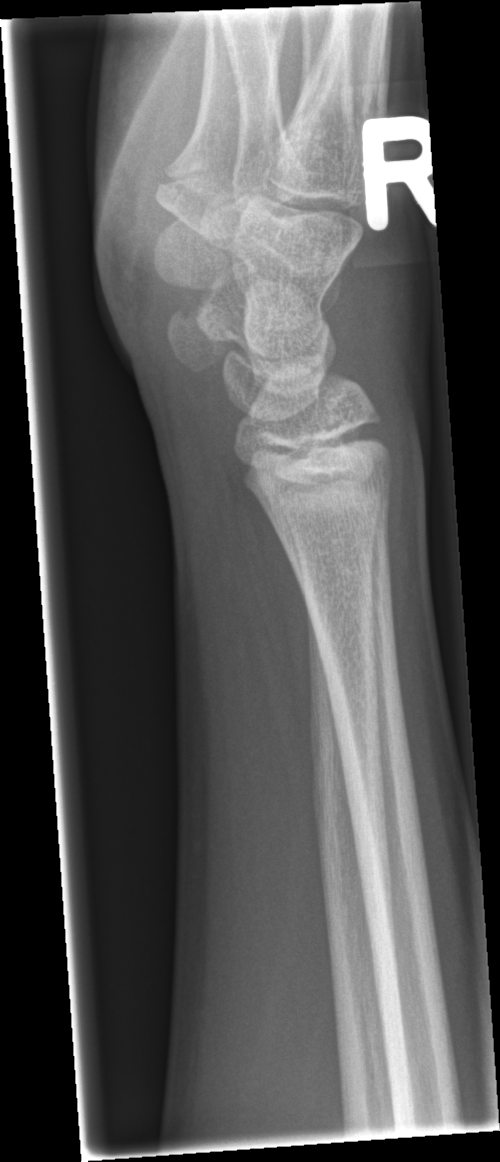 Right wrist plain radiograph of the wrist | lateral view | pediatric patient (boy, age 13.4) | detector: Siemens:
No fracture labeled.